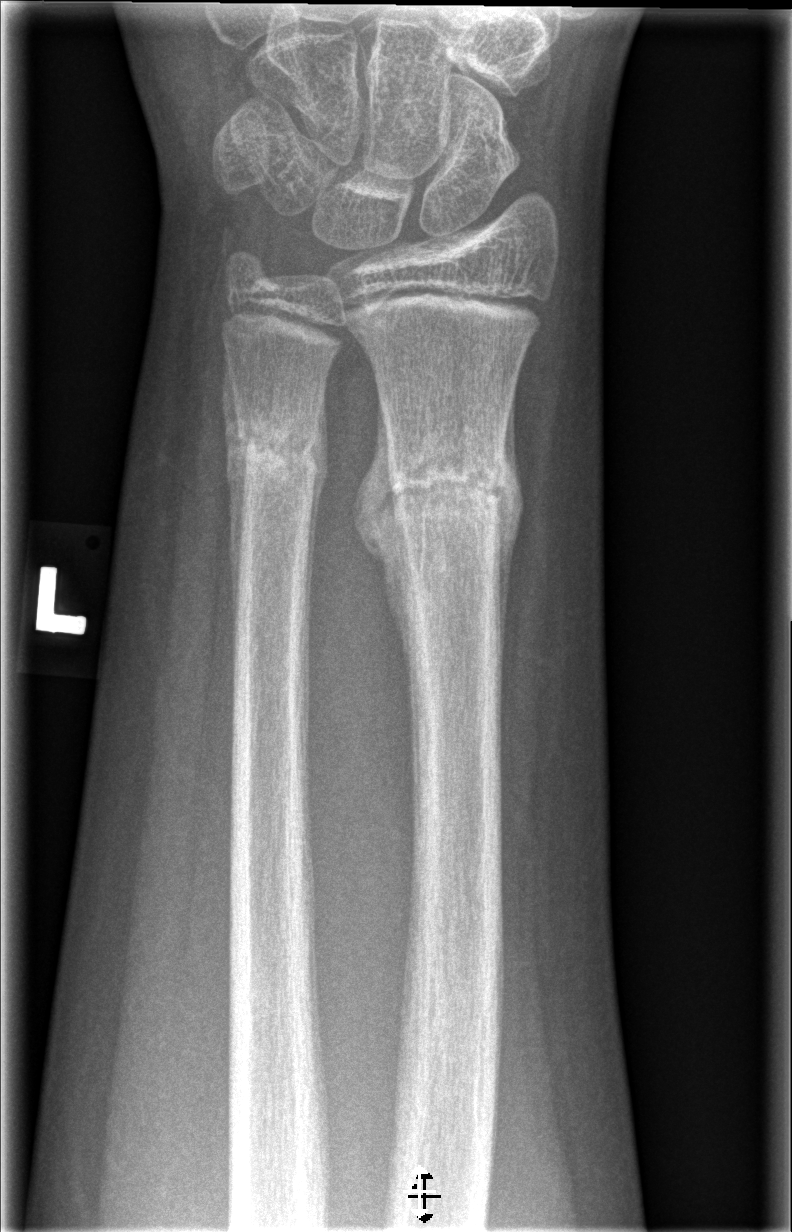

Lt plain radiograph of the wrist | posteroanterior view
FINDINGS: (pixel coordinates, top-left origin, xyxy) Decreased bone density (osteopenia). Periosteal thickening: <354,389>-<417,691>, <491,387>-<524,674>, <222,357>-<248,620>, <304,388>-<329,629>. Fracture identified at <386,446>-<504,520> <236,412>-<319,482>.